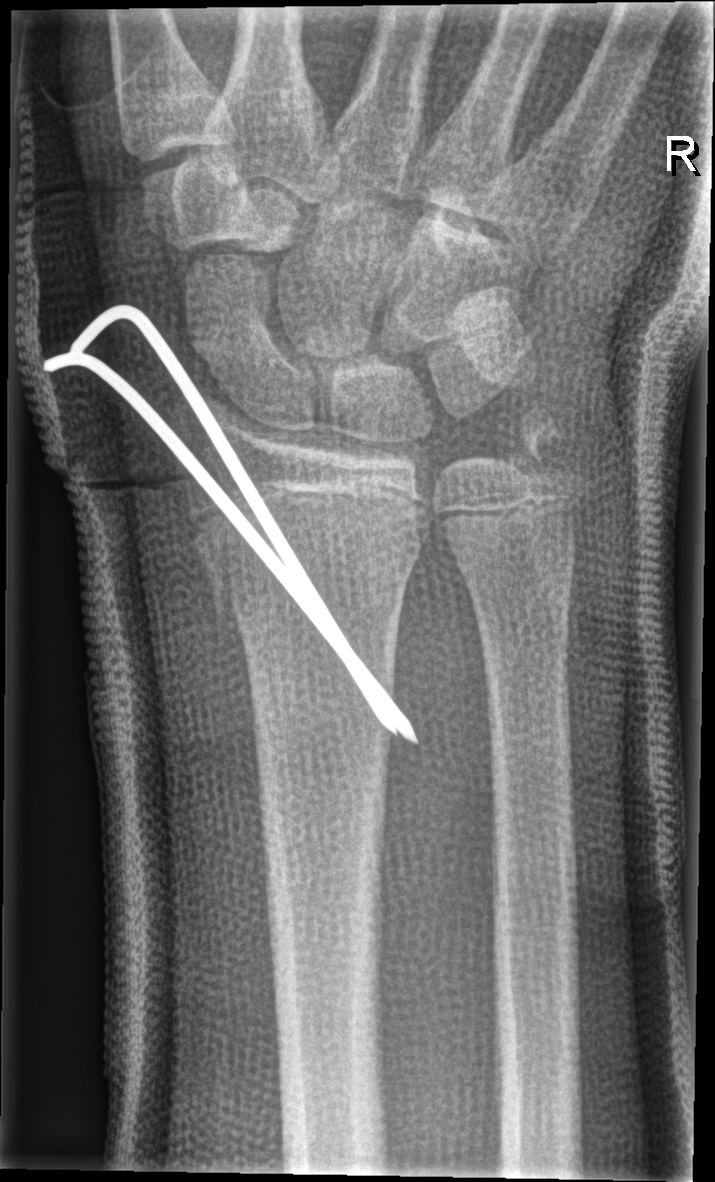 Right wrist X-ray; frontal view; male, 15.4 yo; cast in situ —
Coordinates are [x1, y1, x2, y2] in image pixels. One metal at 42 301 422 748. Fractures — 191 492 428 635; 502 400 590 505.